Posteroanterior view; right wrist XR; follow-up study; detector: Siemens; 778 x 971 px

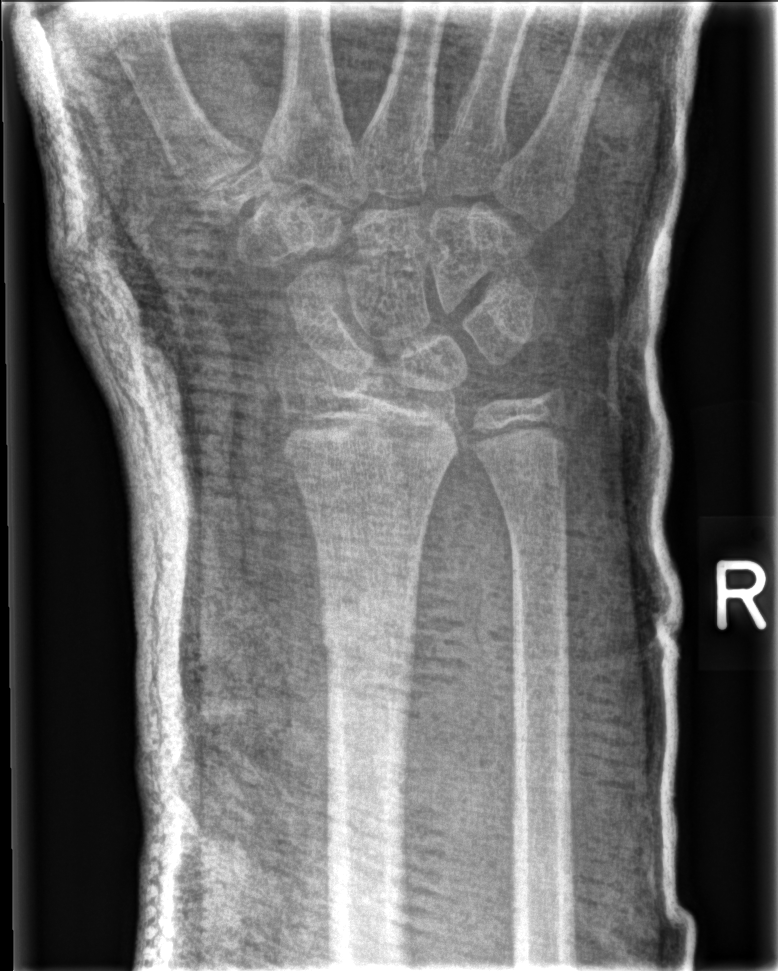 * Fx: 319 599 423 661.